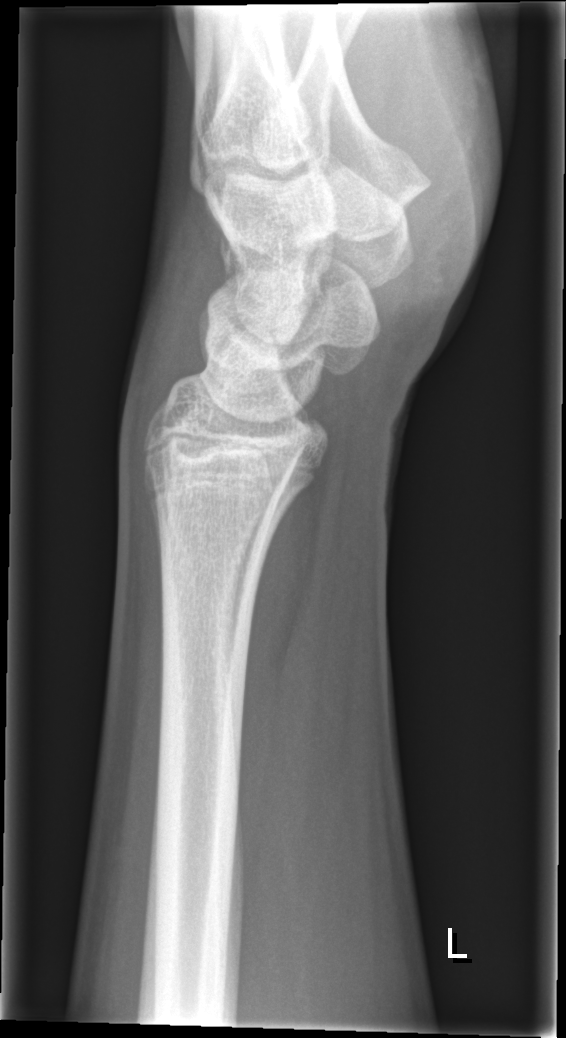 Left wrist X-ray; lateral view; 17.2y M; acquired on Siemens; image width 81.5 mm
  fracture: none labeled